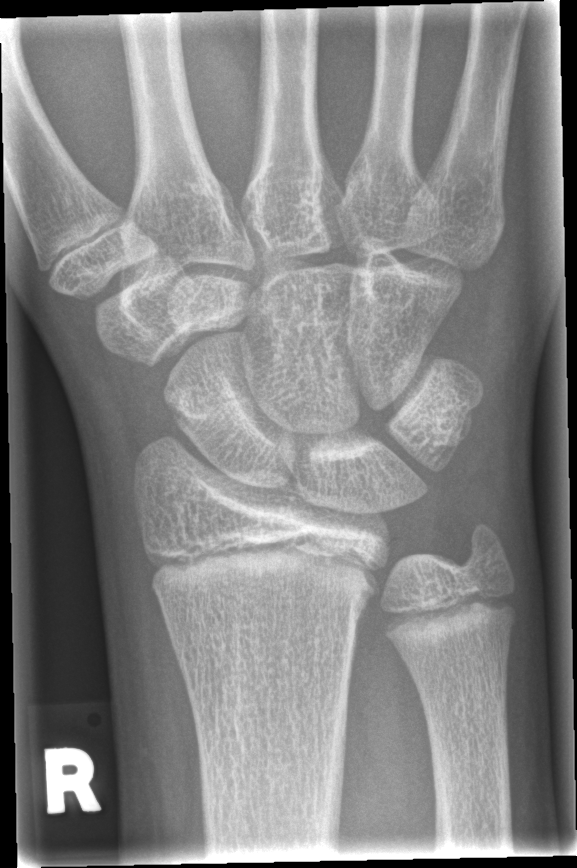
Rt wrist radiograph | PA/AP:
ao: 72B(b)
fracture: 1 @ 162,384,271,425